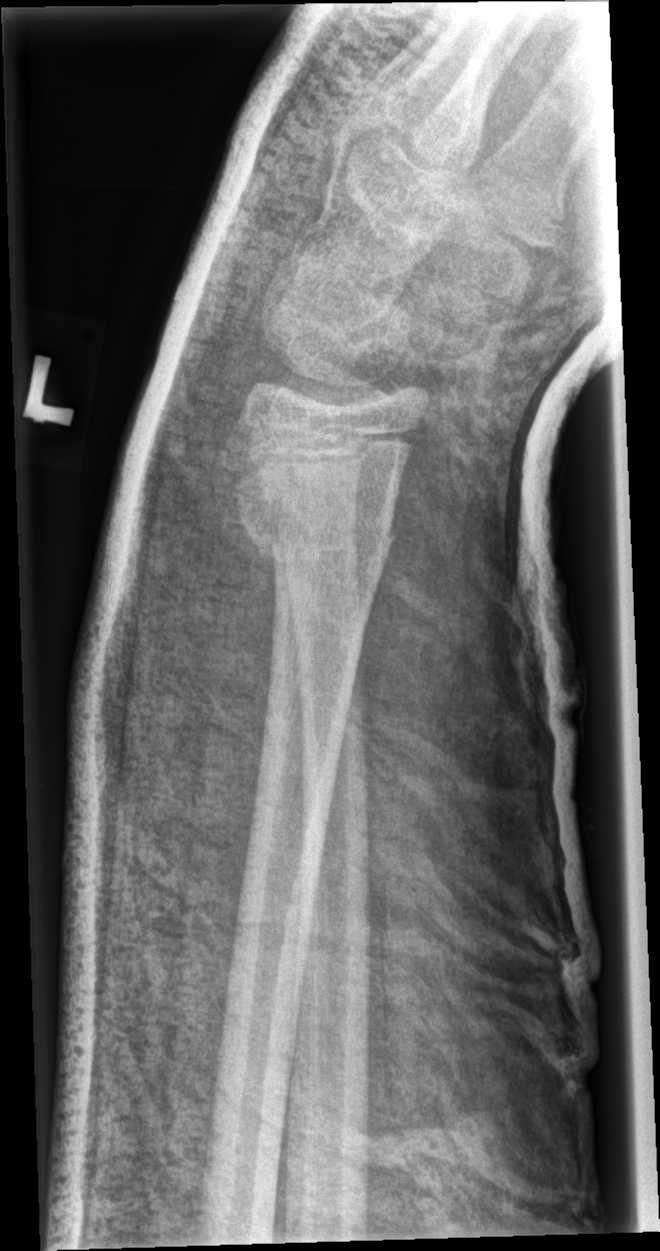
Lateral view, left wrist plain film, pediatric patient (male, age 14.8), imaged through cast:
One fracture at <236,502>-<402,568>.